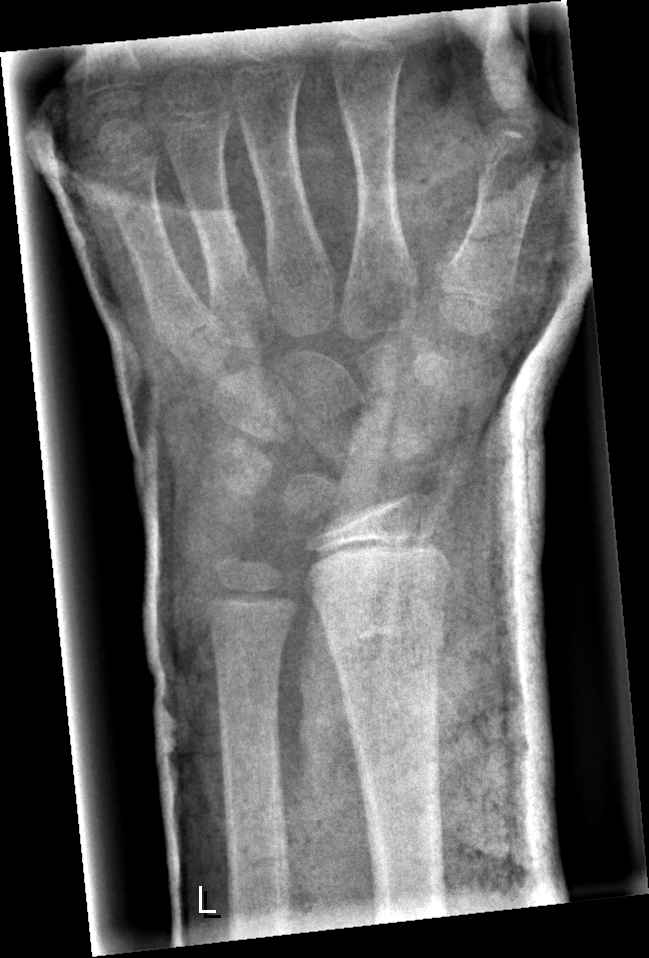

Frontal; L wrist radiograph; in cast
FINDINGS: (boxes as x1,y1,x2,y2 (top-left / bottom-right, pixel units)) Bone fracture — [x1=318, y1=605, x2=449, y2=670].